Lat projection | Rt wrist plain film | index exam. 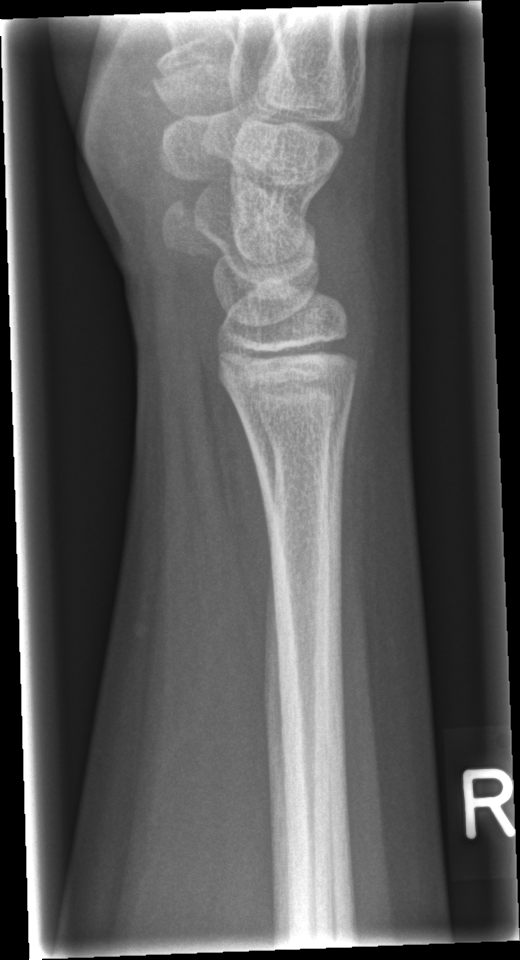 FINDINGS — Fracture: none labeled.